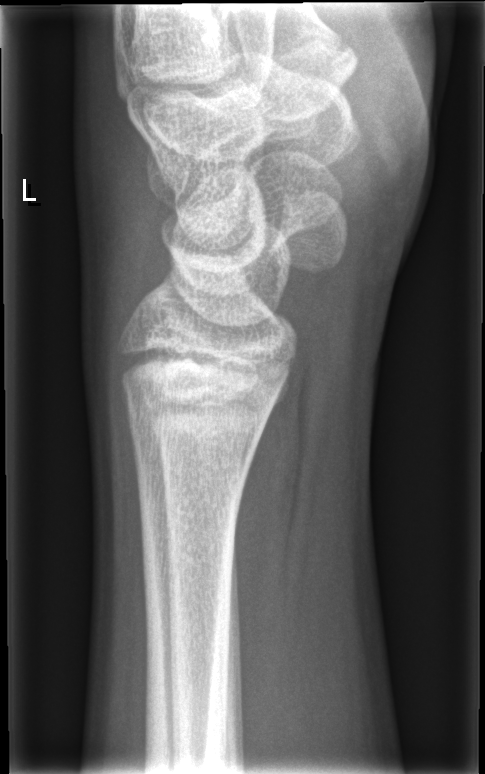 L plain radiograph of the wrist; lat view; index exam; Siemens
No fracture labeled.